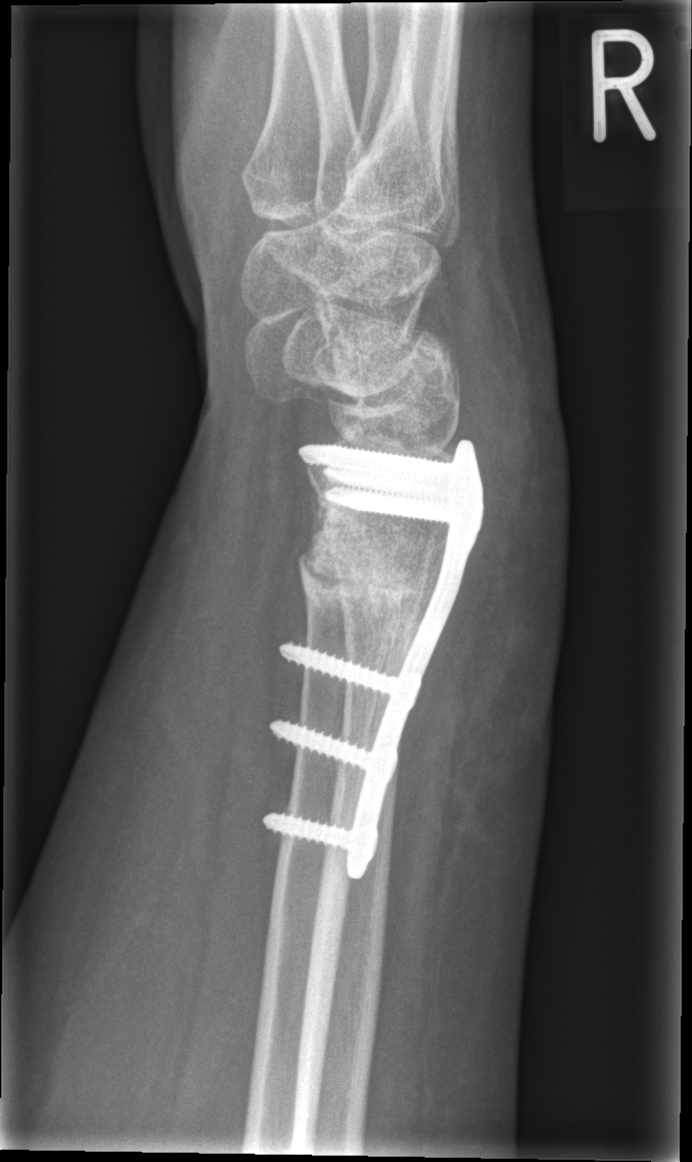 Rt wrist XR | lat projection | subsequent exam.
FINDINGS: One metallic hardware at (left=263, top=446, right=483, bottom=851). Fx — (left=293, top=489, right=436, bottom=659).